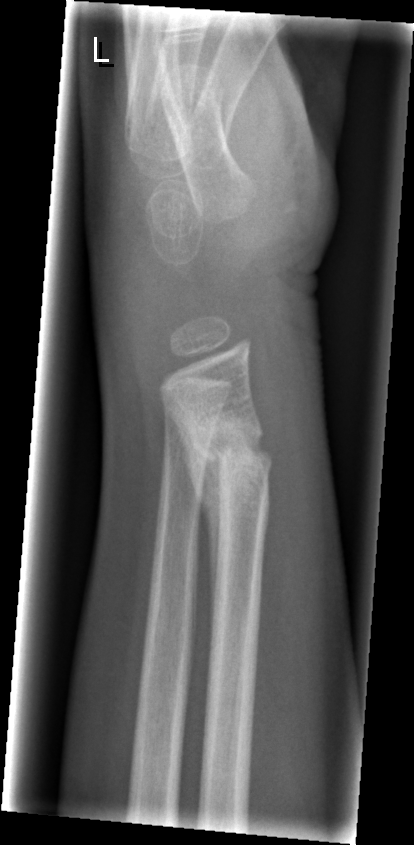

Lt wrist radiograph; lateral view; age 3.9 y, male; Siemens.
FINDINGS: Periosteal thickening: [x1=163, y1=389, x2=224, y2=634]. One fracture at [x1=186, y1=418, x2=274, y2=515]. Fracture classified AO/OTA 23r-M/3.1. Osteopenic.